L wrist radiograph | lateral projection | Siemens
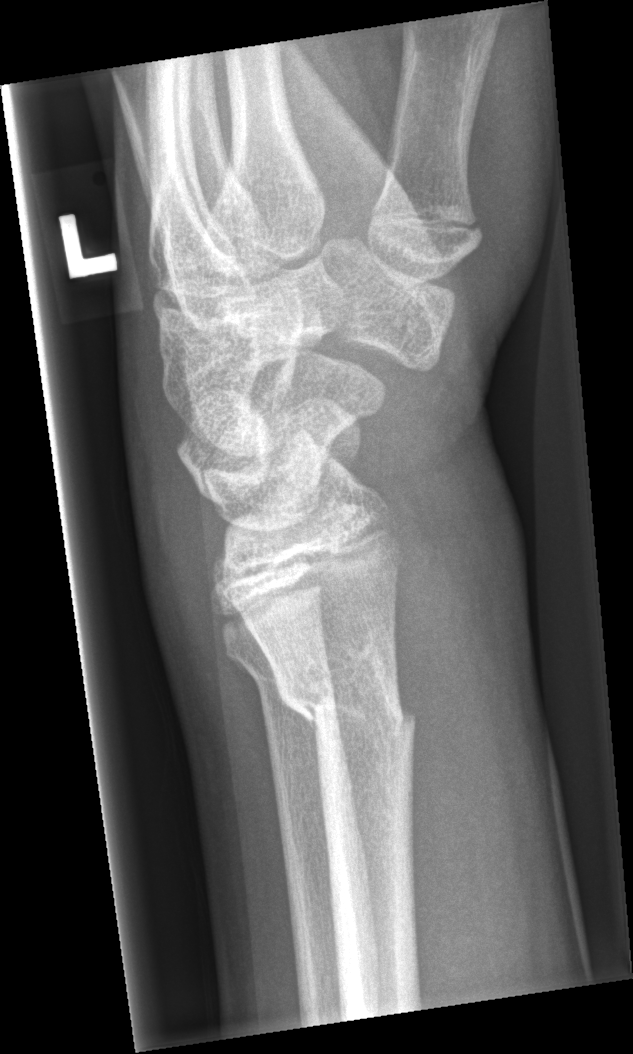 AO code: 23-M/3.1; 23u-E/7
Bone fracture: 2 @ 272 627 417 750 | 218 627 341 723